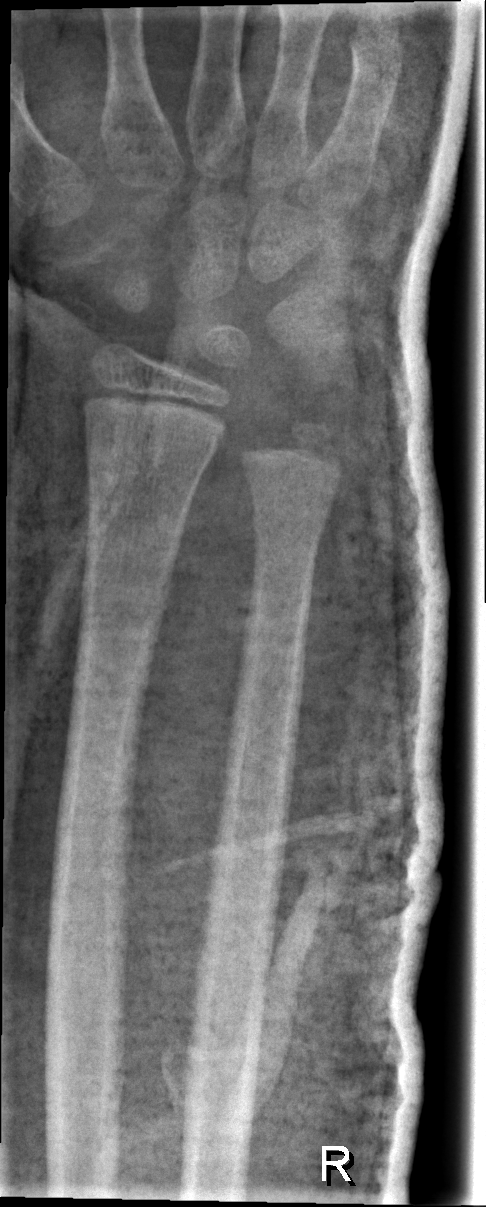
PA/AP view | Rt pediatric wrist radiograph | in cast.
Fracture present but not clearly seen in this view.